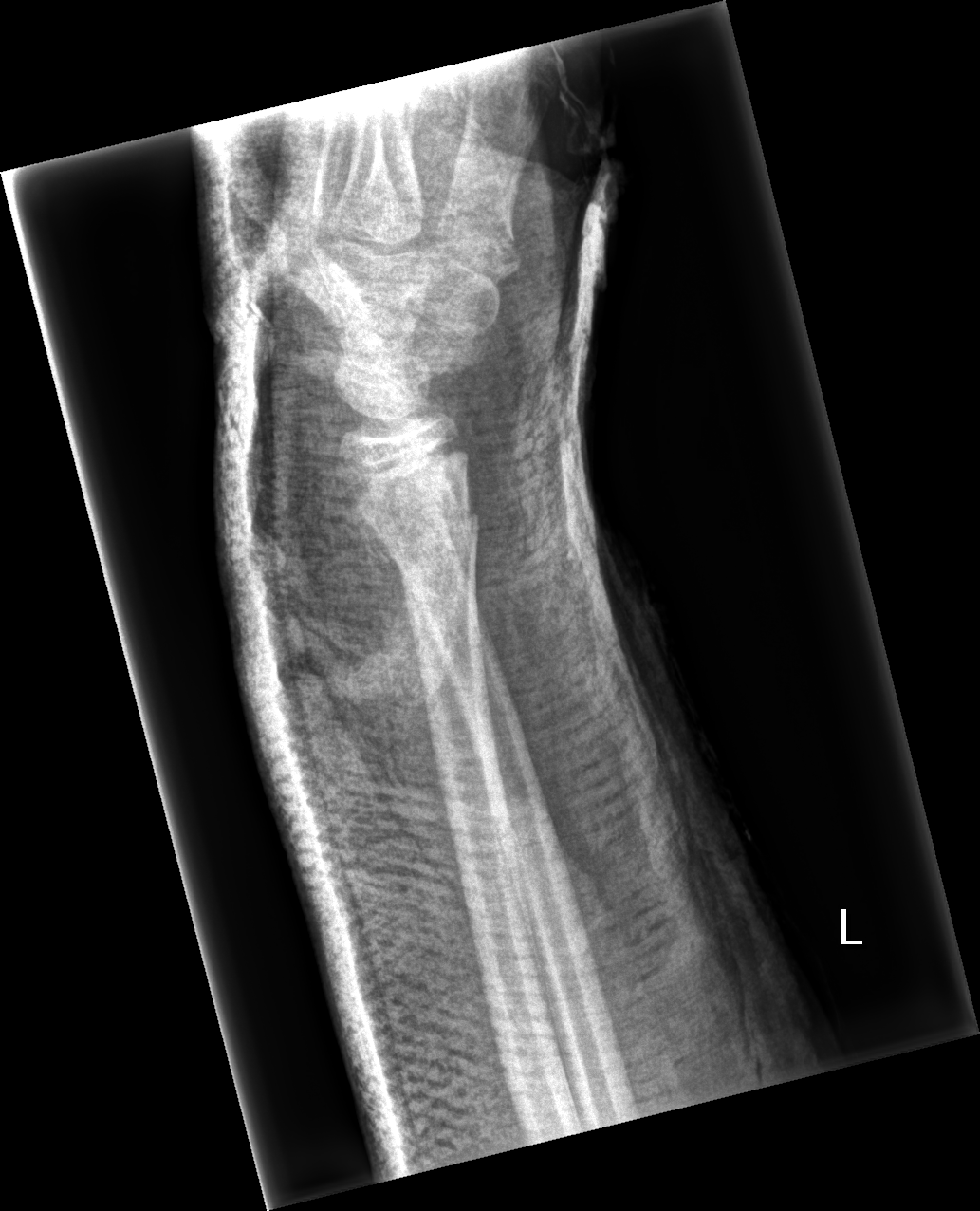 Lt wrist X-ray; lat; 11.2-year-old girl; in cast.
(boxes as x1,y1,x2,y2 (top-left / bottom-right, pixel units))
AO/OTA = 23r-M/3.1; 23u-M/2.1; 23u-E/7
Fracture = 375 499 483 580